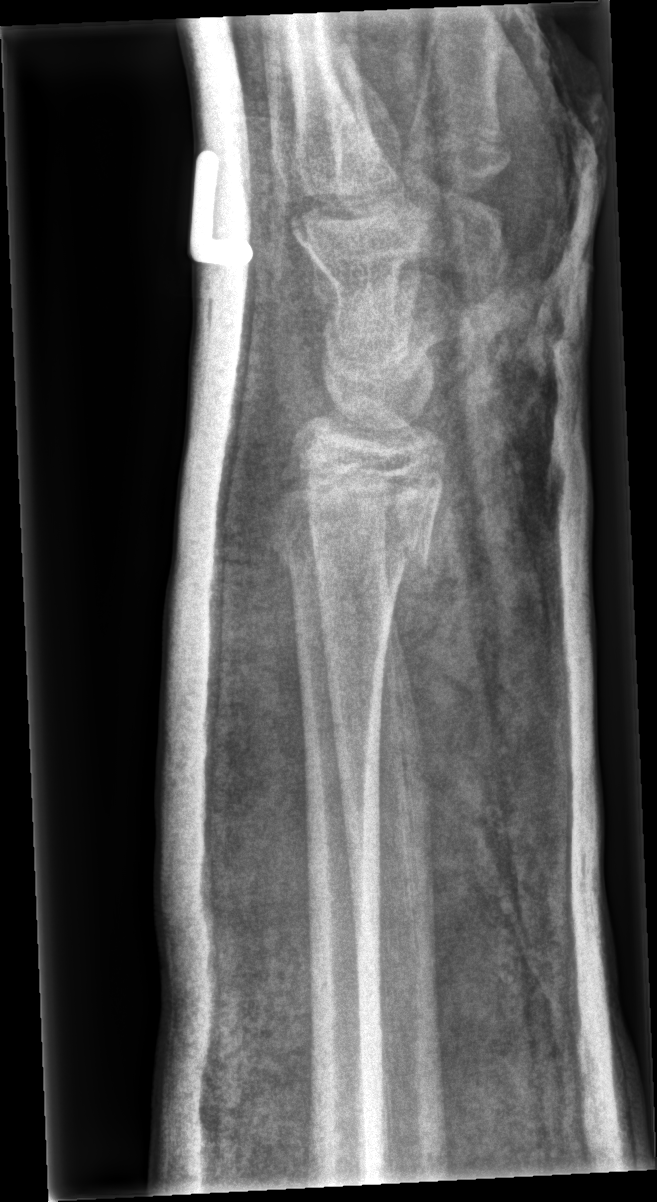
Lat projection · L wrist X-ray · pediatric patient (male, age 13.7) · subsequent exam · 657 x 1202 px
bone fracture: <270,502>-<438,603>
AO code: 23r-M/3.1; 23u-E/7